Lateral; R wrist radiograph; female, 3.7 yo; index exam.

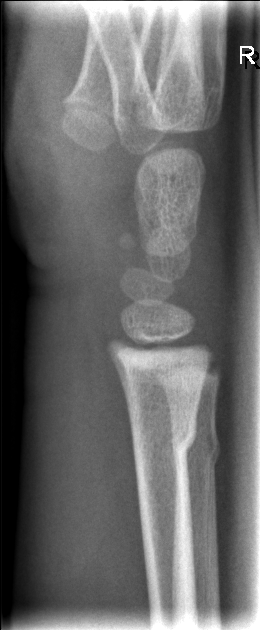 (coordinates are [x1, y1, x2, y2] in image pixels)
Bone fracture = [128, 411, 201, 467] [168, 419, 224, 478]
AO classification = 23-M/2.1